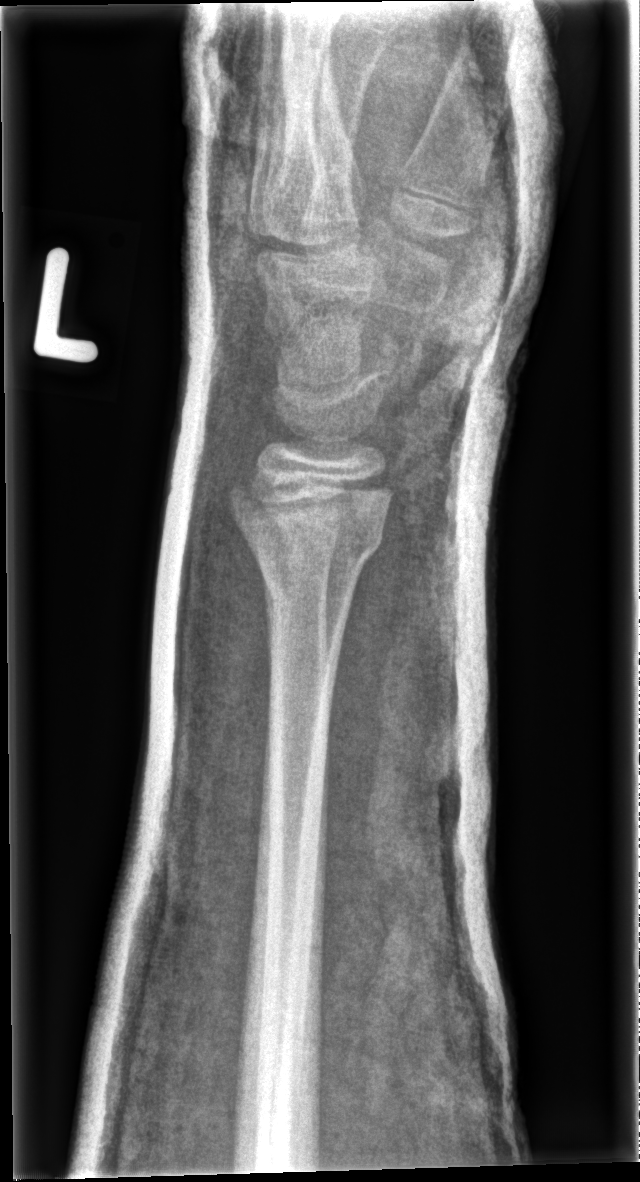

Lateral projection, left plain radiograph of the wrist, 10.9-year-old female, follow-up study, in cast, 640x1182 —
  # pixel coordinates, top-left origin, xyxy
  fracture: 1 @ [x1=226, y1=475, x2=392, y2=579]
  ao: 23r-E/2.1